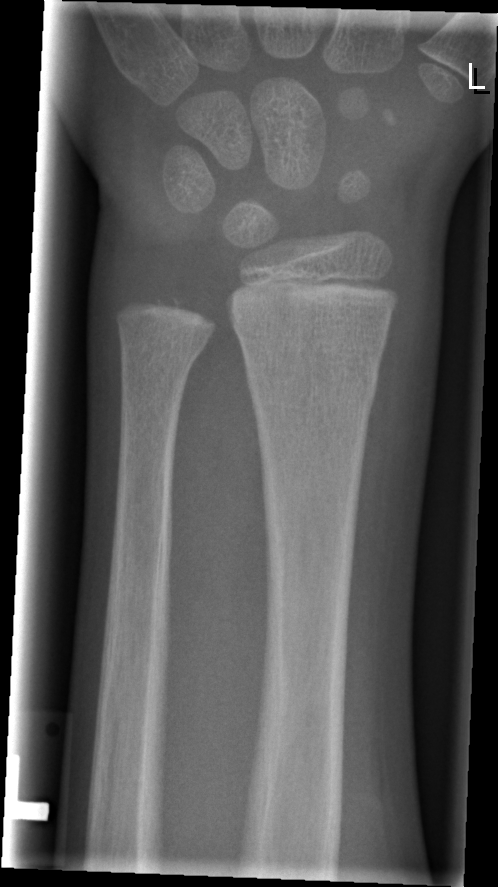
PA/AP, left wrist XR, 8.4-year-old male, index exam, detector: Siemens, 498x887 —
Fx identified at <242,351>-<381,413>, <116,328>-<210,372>.
Fracture classified AO/OTA 23-M/2.1.